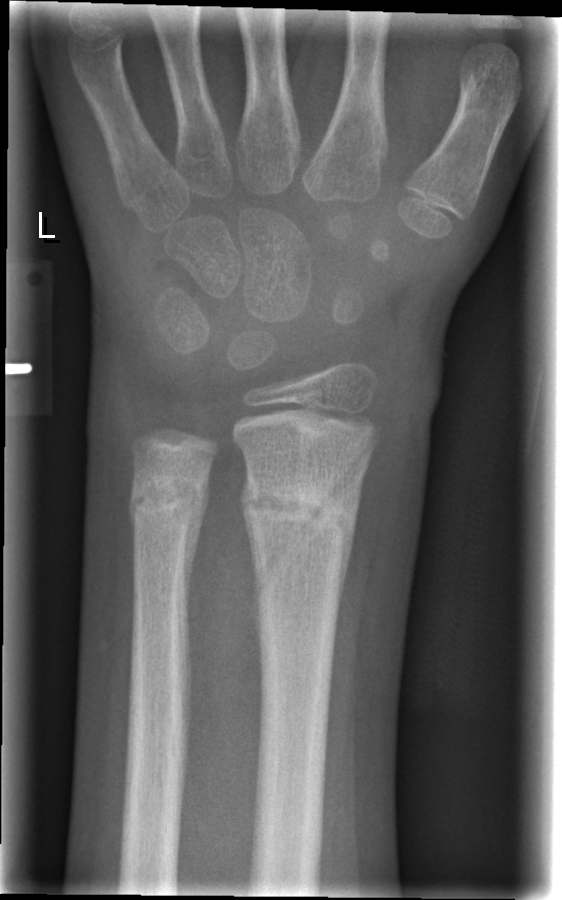
PA view, L wrist XR, 6.8y M, 562x900 —
Boxes as x1,y1,x2,y2 (top-left / bottom-right, pixel units). Periosteal new bone: (184, 484, 210, 612); (336, 486, 356, 606); (241, 476, 255, 584). Fracture classified AO/OTA 23r-M/3.1; 23u-M/2.1. Fx — (236, 460, 363, 537); (124, 465, 213, 528).